PA/AP; Lt pediatric wrist radiograph; detector: Siemens — 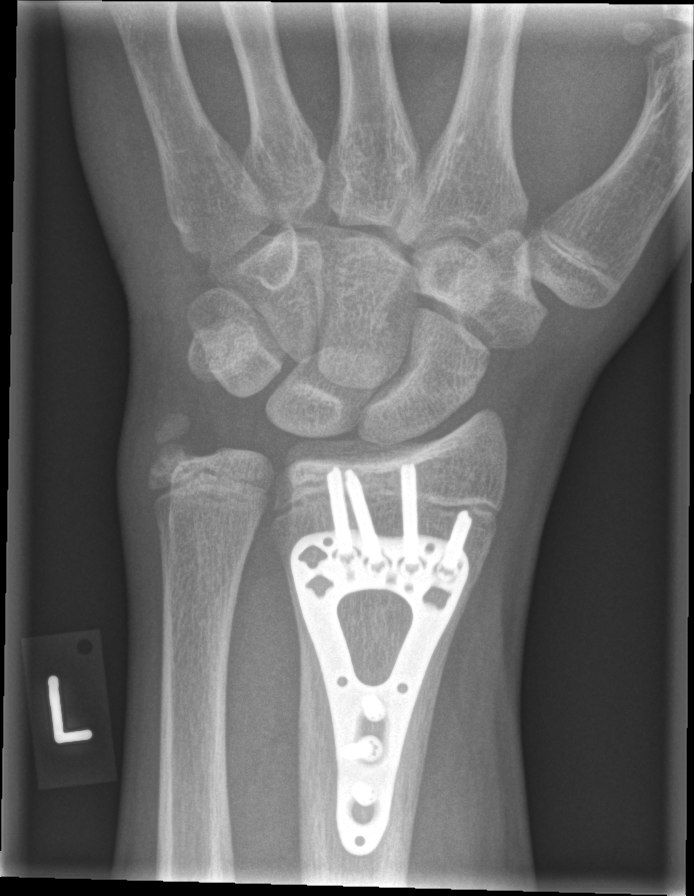
- Boxes as x1,y1,x2,y2 (top-left / bottom-right, pixel units).
- Bone fracture — [143, 406, 208, 478].
- One metallic hardware at [293, 464, 471, 857].